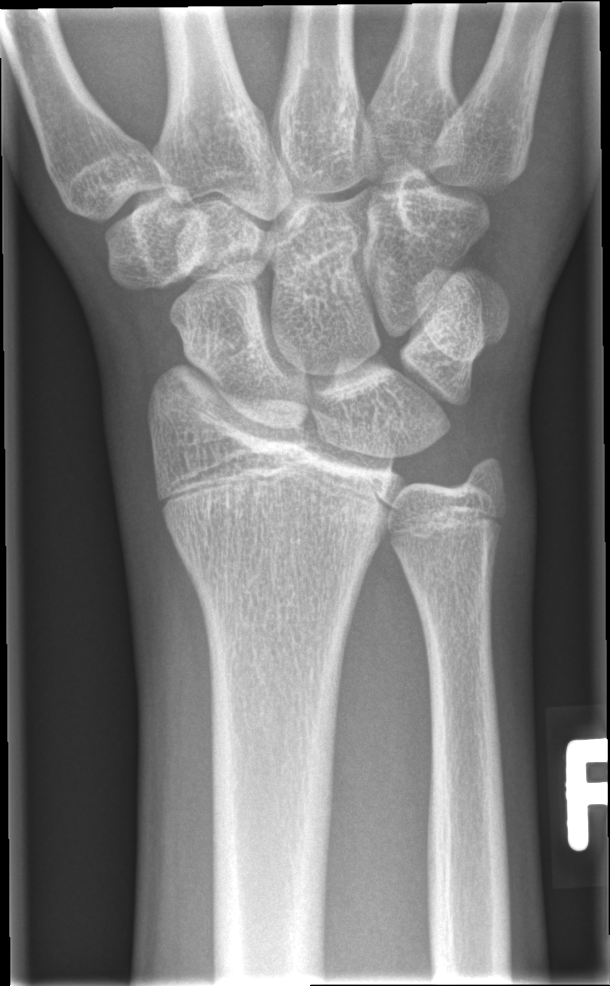 Right plain radiograph of the wrist | PA | pediatric patient (boy, age 15.6) | 610 x 986 px
  fracture: none labeled